Right wrist pediatric wrist radiograph, lat projection, follow-up study: 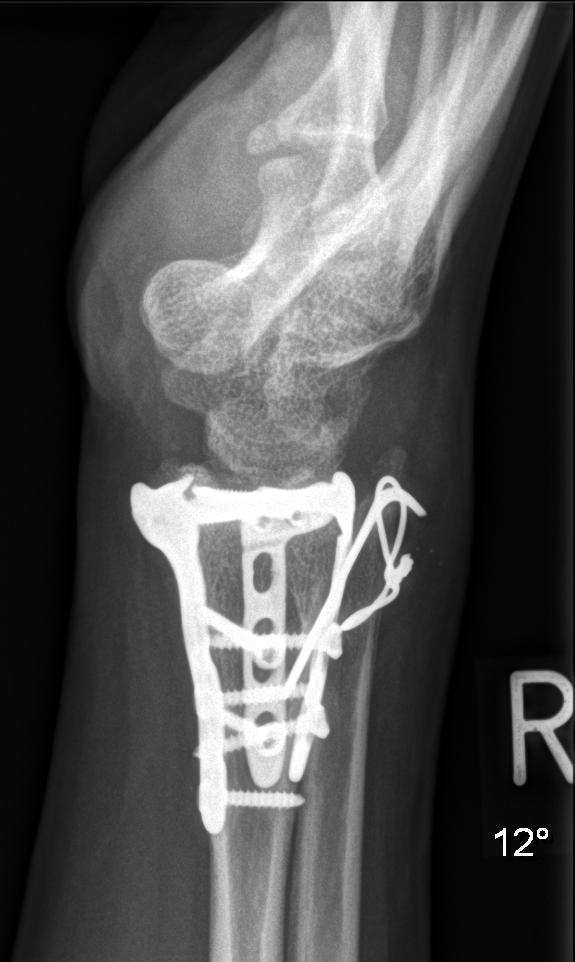 fracture: none labeled
metal: 125 467 428 838